Left pediatric wrist radiograph, PA —

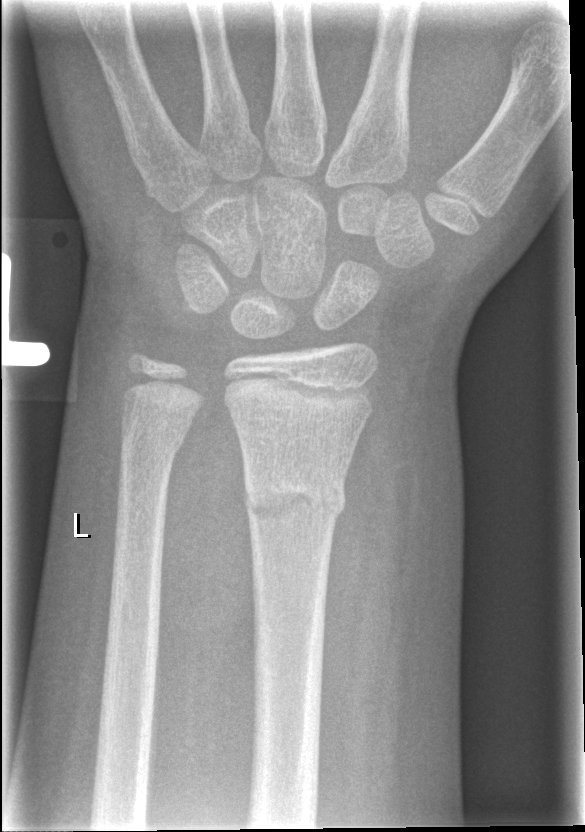

fracture: [240, 473, 349, 525] [116, 415, 188, 463]